Frontal view; right pediatric wrist radiograph; boy, 12.1 yo; index exam; image width 81.1 mm; 563 by 1058 pixels: 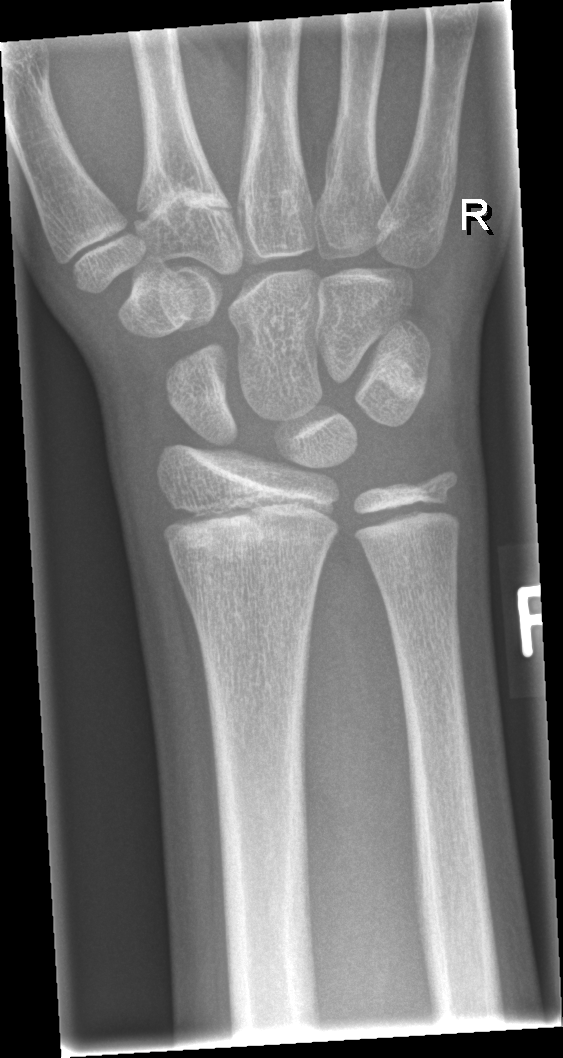 FINDINGS — No fracture annotation.